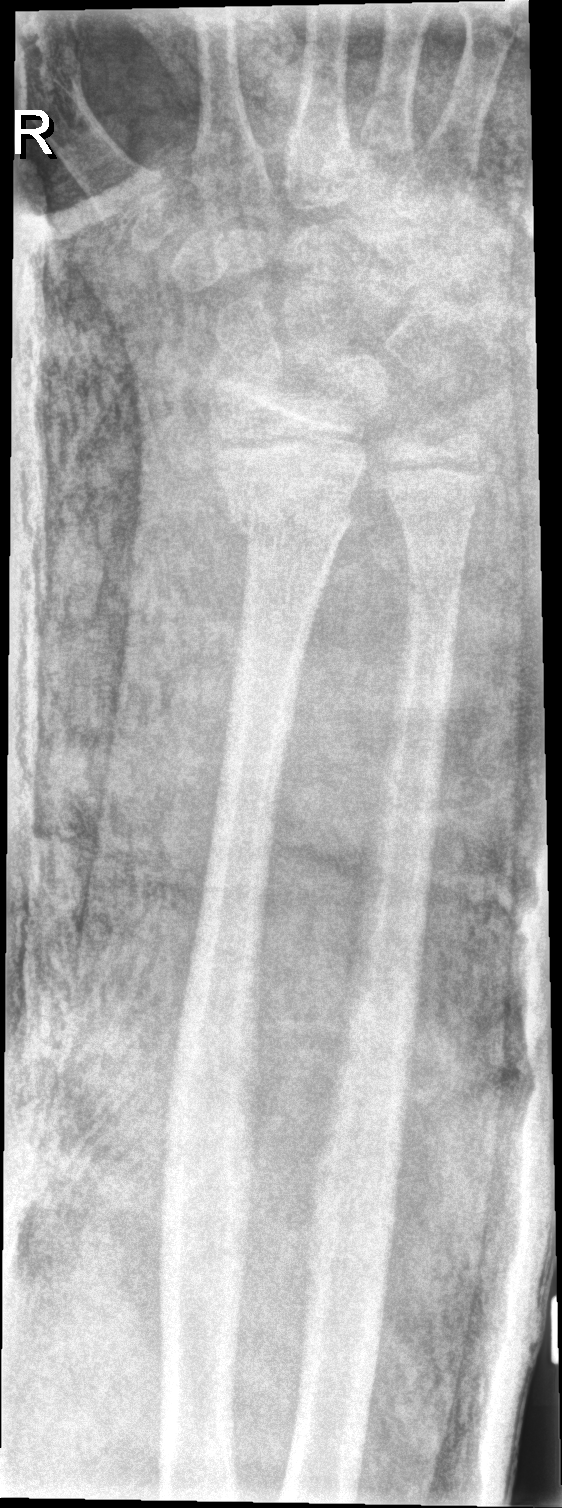

Right wrist radiograph; posteroanterior view; acquired on Siemens.
FINDINGS: Fracture classified AO/OTA 23r-M/3.1; 23u-M/2.1. Bone fractures — (left=223, top=487, right=358, bottom=558) (left=400, top=548, right=471, bottom=611).